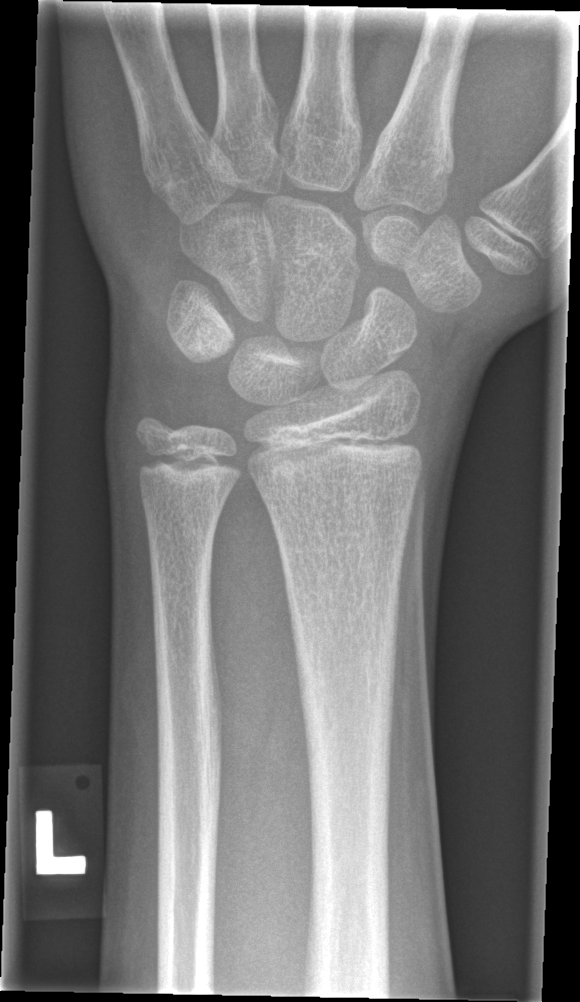

Left wrist radiograph, posteroanterior, boy, 11.6 yo, index exam, detector: Siemens.
- Fx: none.